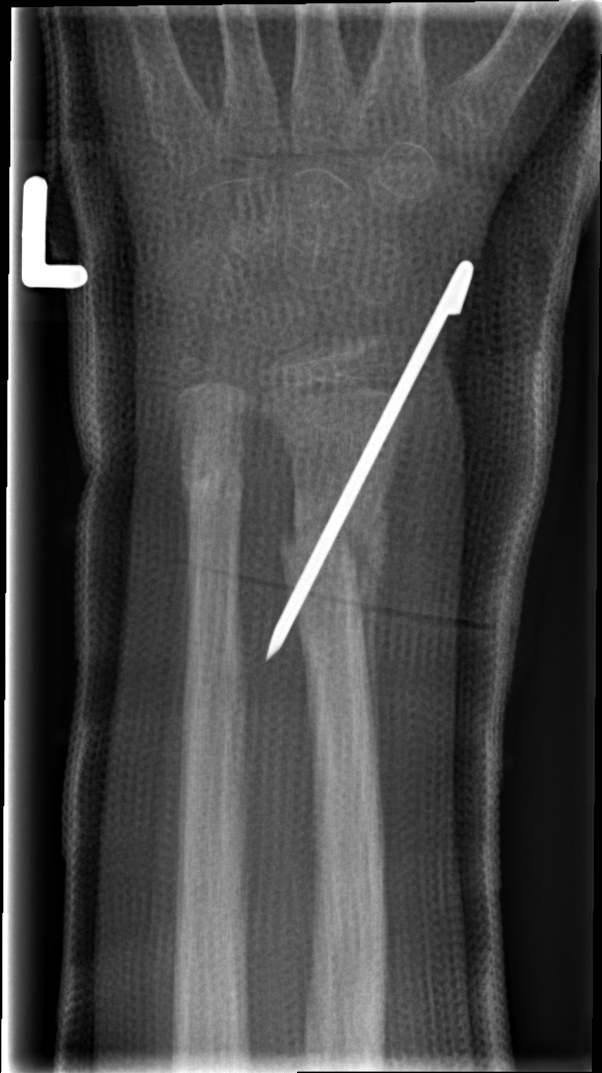 PA · left wrist radiograph · follow-up · in cast · 602 x 1073 px.
AO code: 23-M/3.1
metallic implant: 1 @ [262, 253, 474, 662]
bone fracture: 2 @ [272, 503, 384, 578], [181, 448, 242, 517]